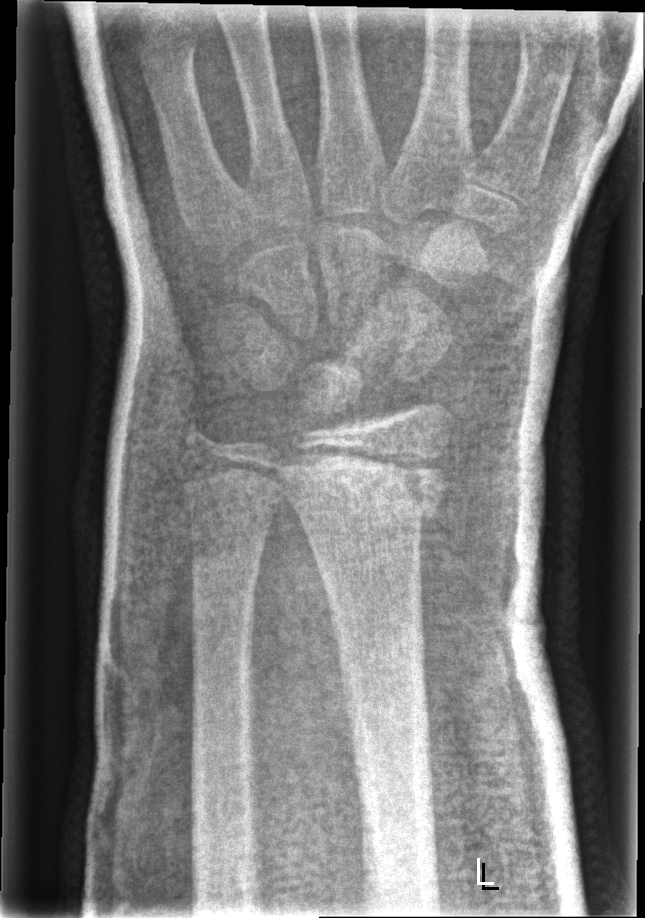

AP projection | L wrist radiograph.
FINDINGS: Bone fracture identified at [273, 441, 454, 528]. Fracture classified AO/OTA 23r-E/2.1.